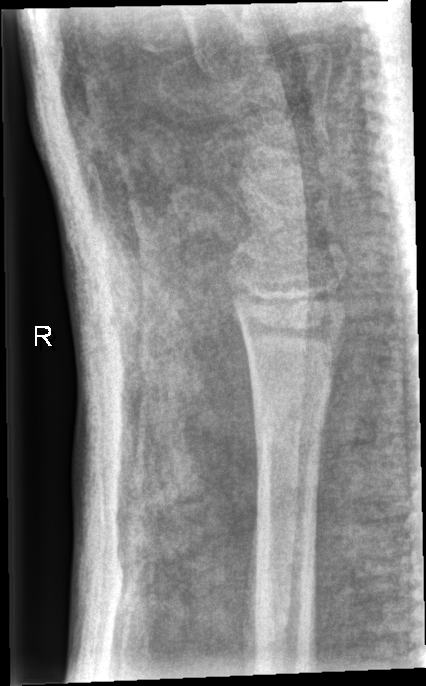 Rt wrist radiograph | lateral projection | pediatric patient (girl, age 8.4) | follow-up | 426x686.
Findings: Fracture present but not clearly seen in this view.